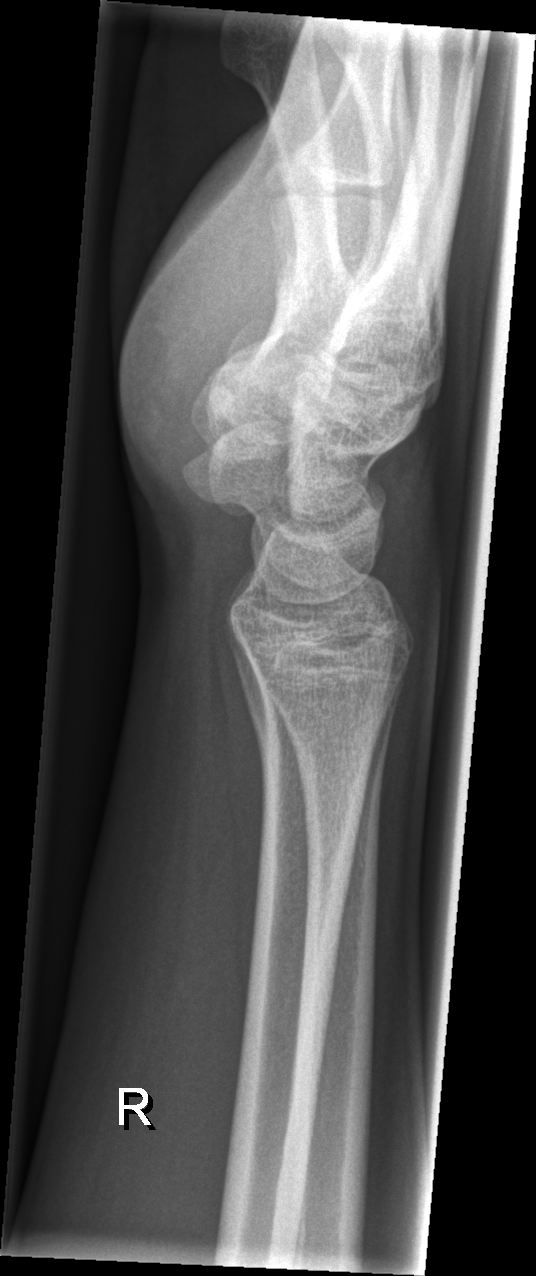
Right wrist plain radiograph of the wrist | lat | male, 16.7 yo | detector: Siemens | 536 x 1276 px —
No fracture bounding box.